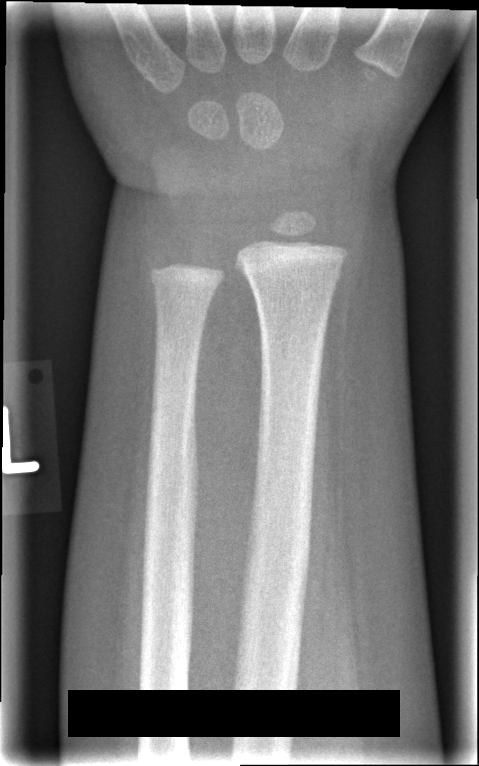

Lt wrist radiograph | frontal projection | presentation radiograph:
* No fracture labeled.